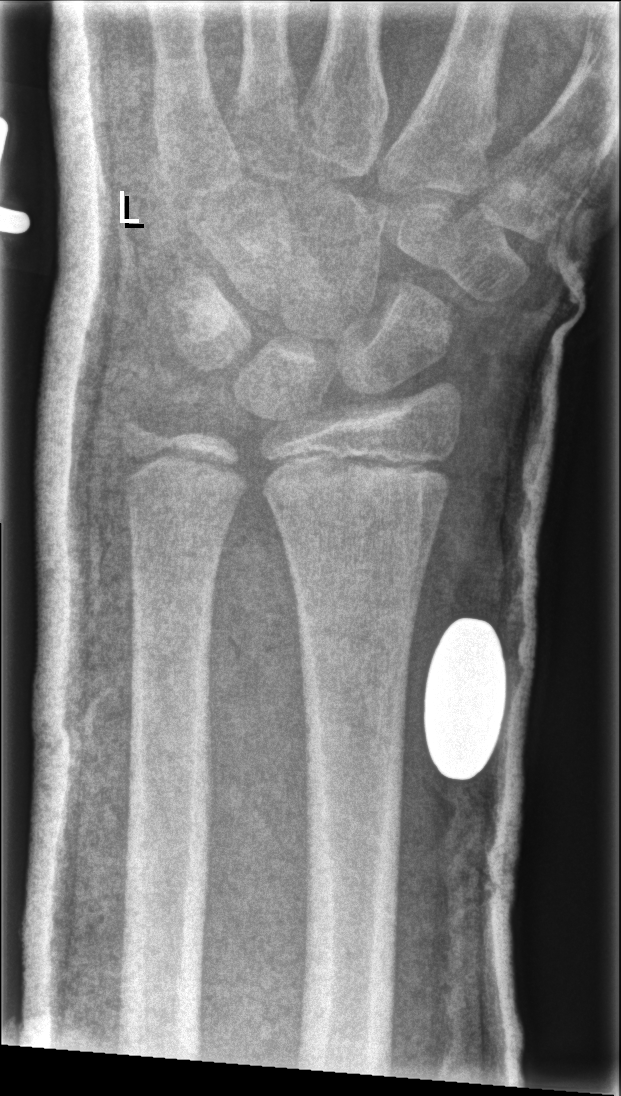 Frontal projection, L wrist plain film, in cast
AO/OTA = 23r-E/1
fracture = present but not clearly seen in this view
hardware = (left=421, top=614, right=509, bottom=785)